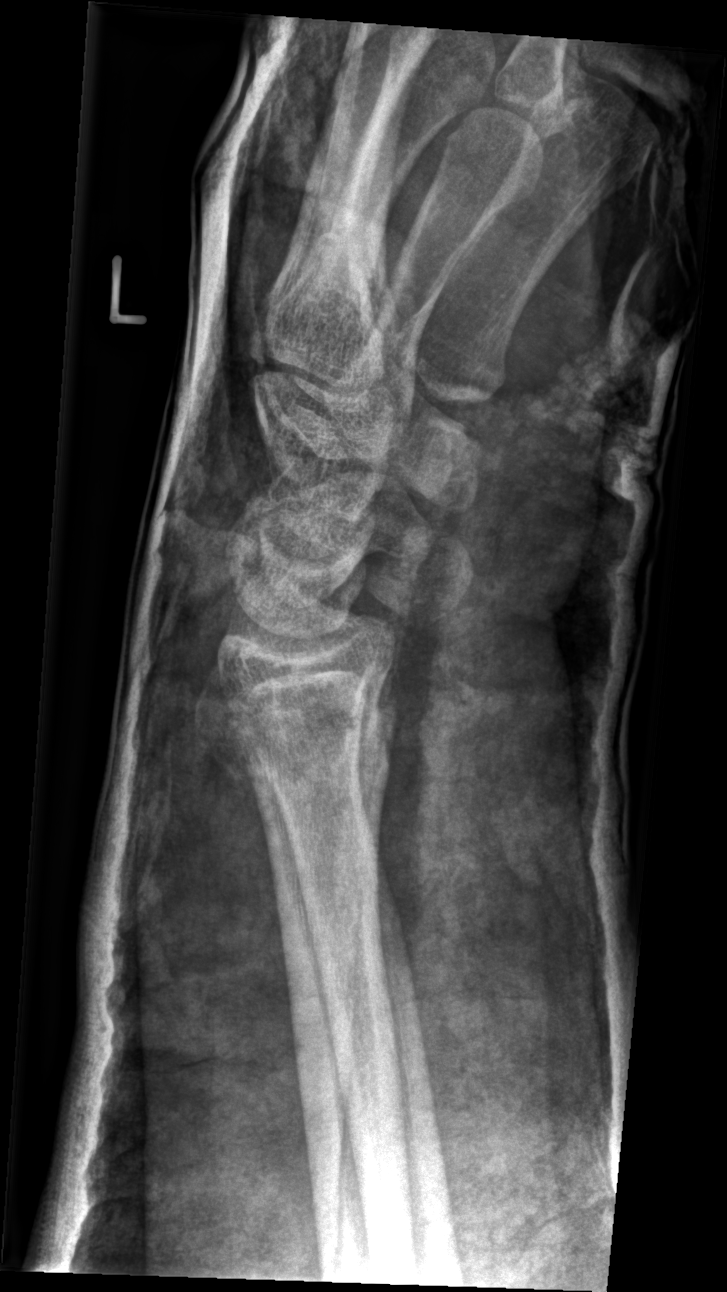

Lat projection, Lt wrist plain film, 18y M, acquired on Siemens:
- Fx — bbox(189, 657, 402, 814).